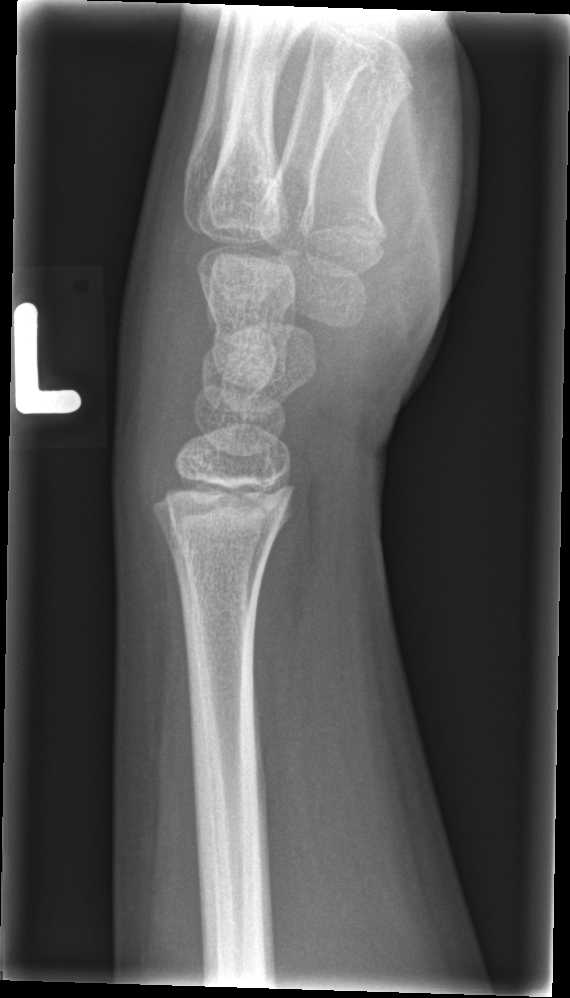

Left pediatric wrist radiograph | lat projection | 10.1-year-old male | detector: Siemens.
Fx = none labeled